Lateral, left wrist plain film, girl, 8.1 yo, detector: Siemens — 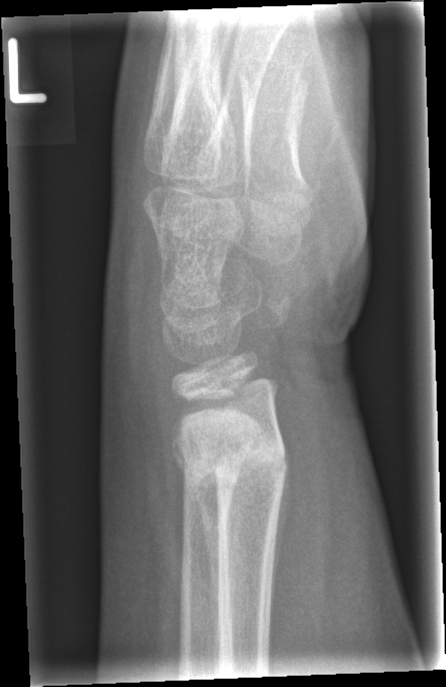 Coordinates are [x1, y1, x2, y2] in image pixels.
Bone fracture — 170,431,295,498.
Periosteal reaction identified at 184,464,222,676 | 268,434,293,603.
Osteopenia.